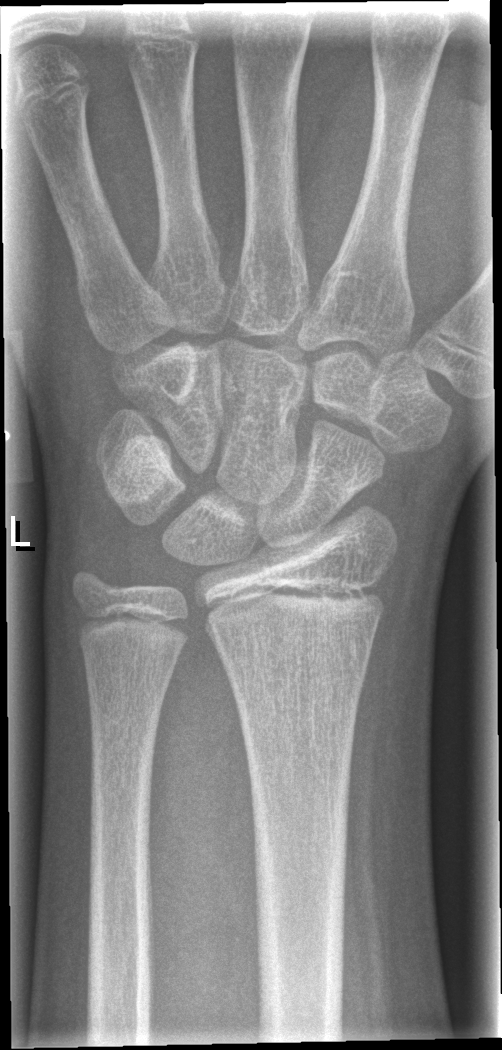 Wrist X-ray | posteroanterior | pediatric patient (boy, age 12.5) | presentation radiograph | 502x1050
Fx: none labeled